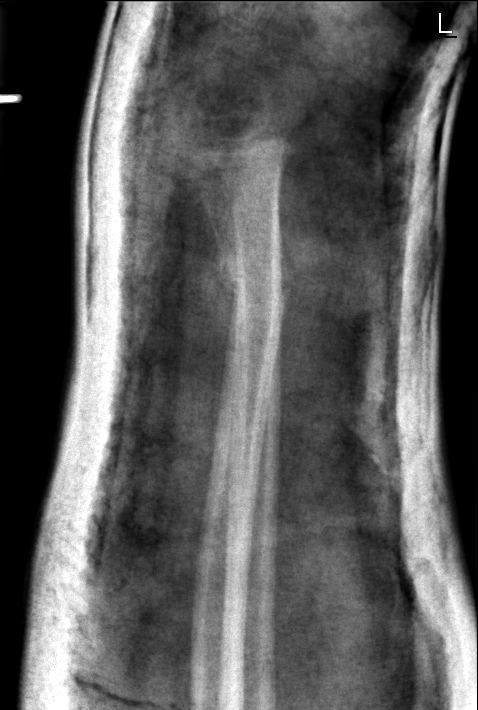 Left wrist plain radiograph of the wrist; lat; 3.9-year-old male; subsequent exam; cast in situ; detector: Siemens; 68.8 mm image width —
Bone fracture — (214, 249, 290, 335).
Periosteal reaction: (198, 196, 240, 464).